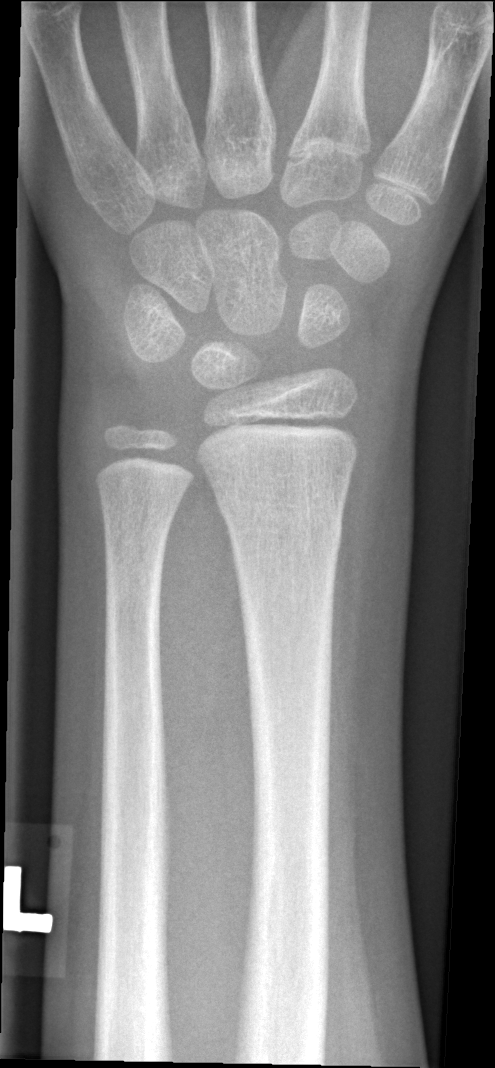

PA/AP projection; L wrist radiograph; 8.1y M; acquired on Siemens —
Bounding boxes in image-pixel xyxy.
AO/OTA classification: 23r-M/2.1.
Bone fracture identified at 220,496,348,562.